Rt wrist X-ray; lateral projection; presentation radiograph; 540 by 804 pixels:

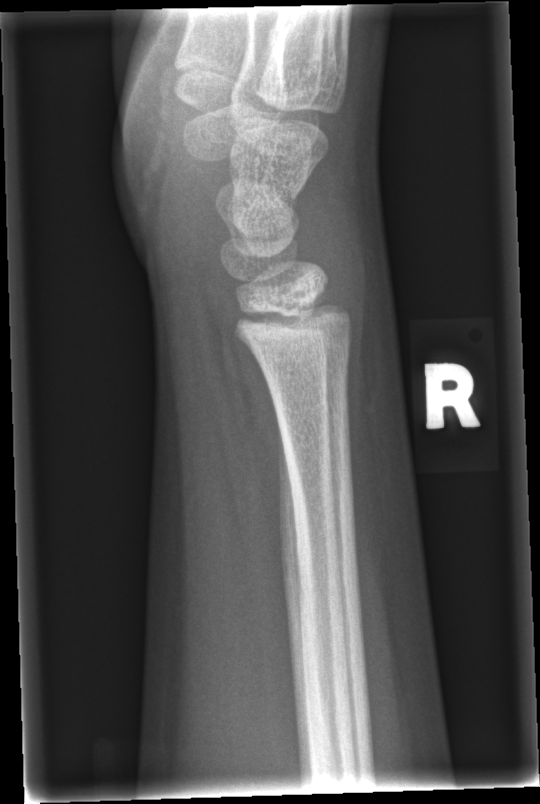

{
  "fracture": "none labeled"
}